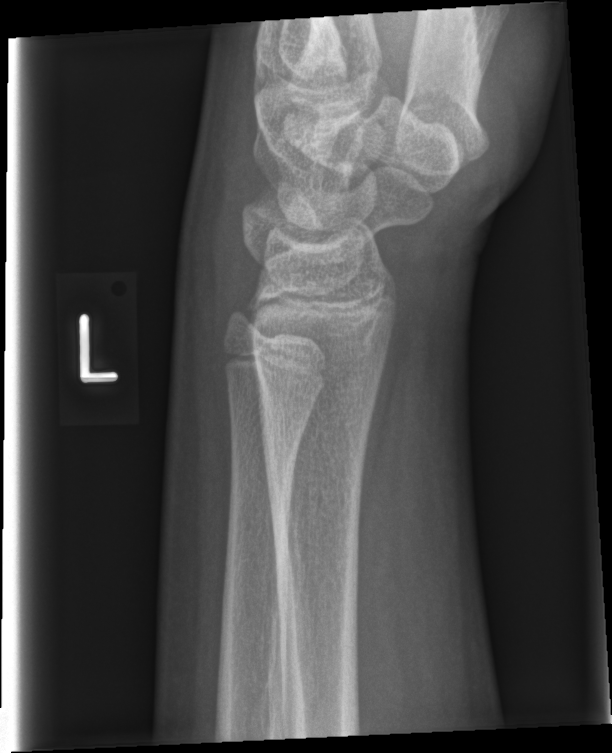 Left wrist X-ray | lat projection | 612 by 753 pixels.
Q: Is there a fracture?
A: No Fx annotated